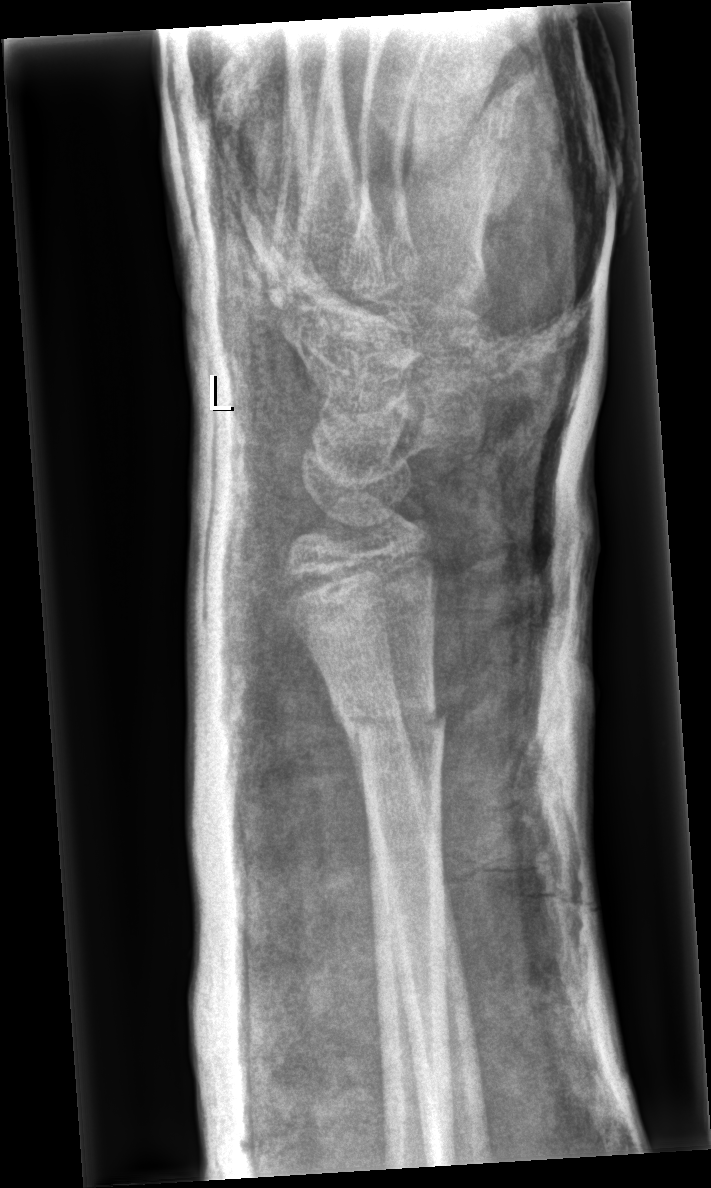
Left pediatric wrist radiograph | lateral projection | cast present:
Boxes as x1,y1,x2,y2 (top-left / bottom-right, pixel units). AO code 23r-M/3.1; 23u-M/2.1. Fx identified at [331, 696, 449, 748].